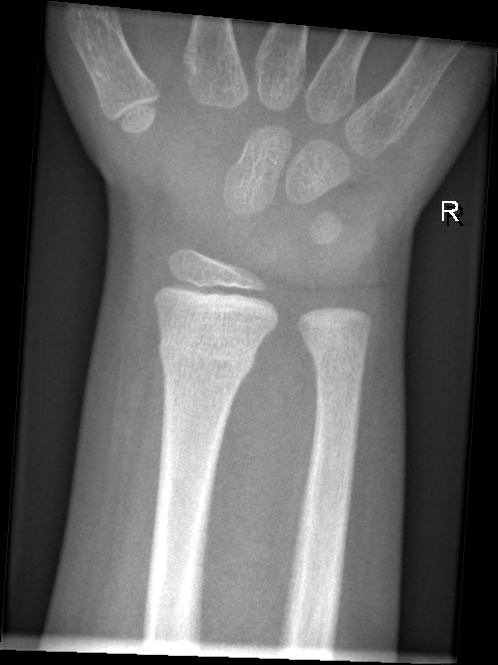
PA/AP view · right wrist pediatric wrist radiograph · 4.1y F · image size 498x665
• AO/OTA classification: 23-M/2.1.
• Fx identified at [156, 329, 259, 382] [299, 323, 373, 374].